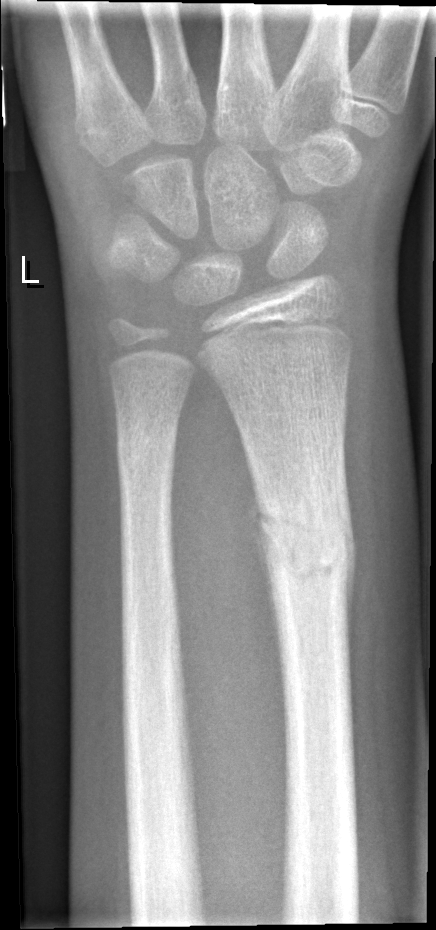 Lt wrist XR; AP; pediatric patient (female, age 8.2); follow-up; acquired on Siemens; image width 62.8 mm
- AO/OTA classification: 23r-M/3.1; 23u-M/2.1.
- Two Fx at (251, 484, 361, 601), (113, 425, 181, 482).
- Periosteal new bone identified at (247, 461, 284, 687) (339, 454, 357, 664).